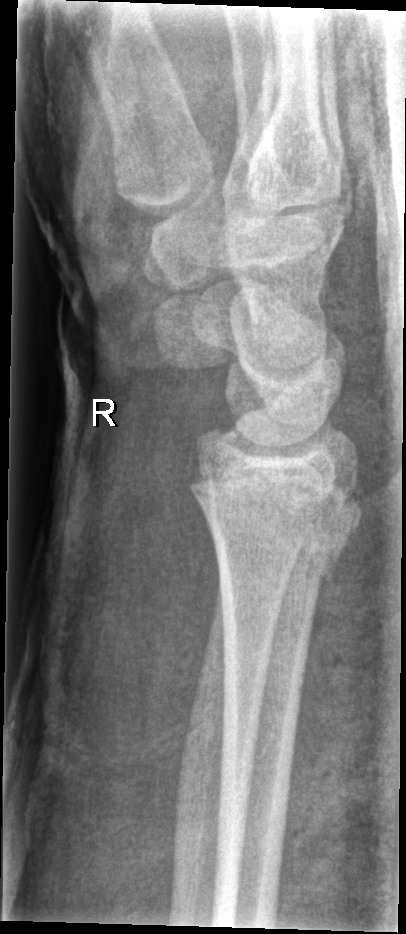 Right pediatric wrist radiograph · lateral view · follow-up study · 406 by 934 pixels:
(bounding boxes in image-pixel xyxy)
AO code: 23r-E/2.1; 23u-E/7
Fx: 187,475,367,593